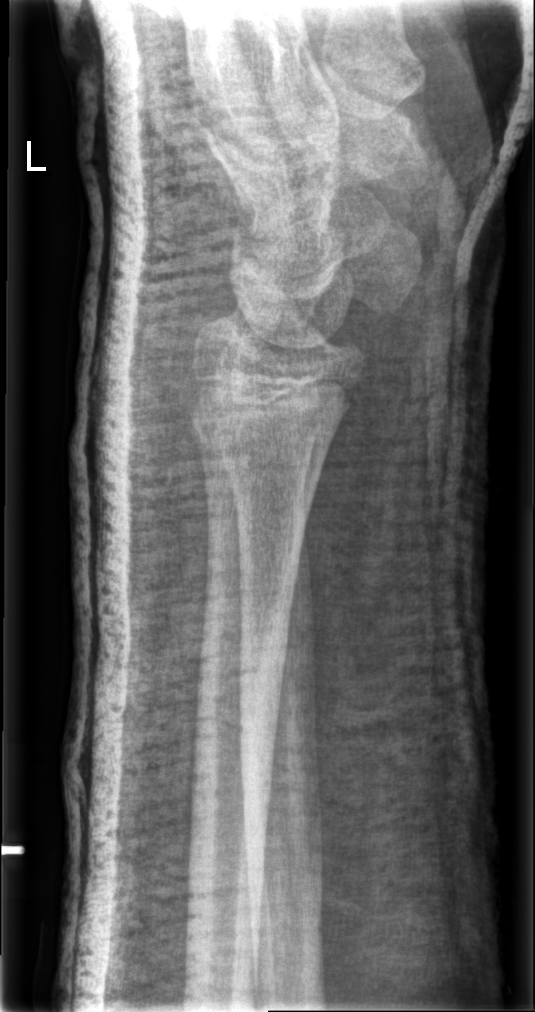

Left wrist pediatric wrist radiograph, lat projection, acquired on Siemens, 535x1012.
  fracture: none labeled